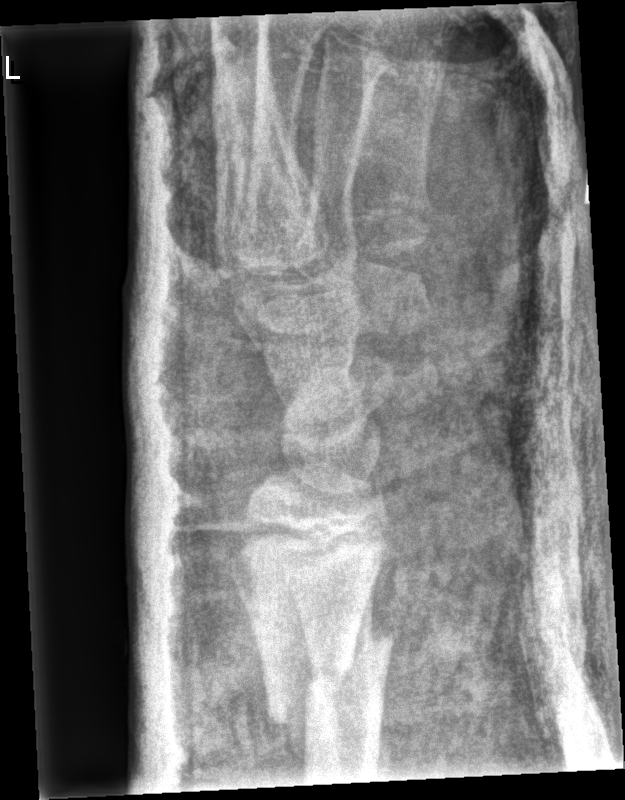 Left wrist X-ray; lateral projection —
Coordinates are [x1, y1, x2, y2] in image pixels. Fx — [x1=256, y1=622, x2=397, y2=728].